Left wrist radiograph · lateral view · Siemens — 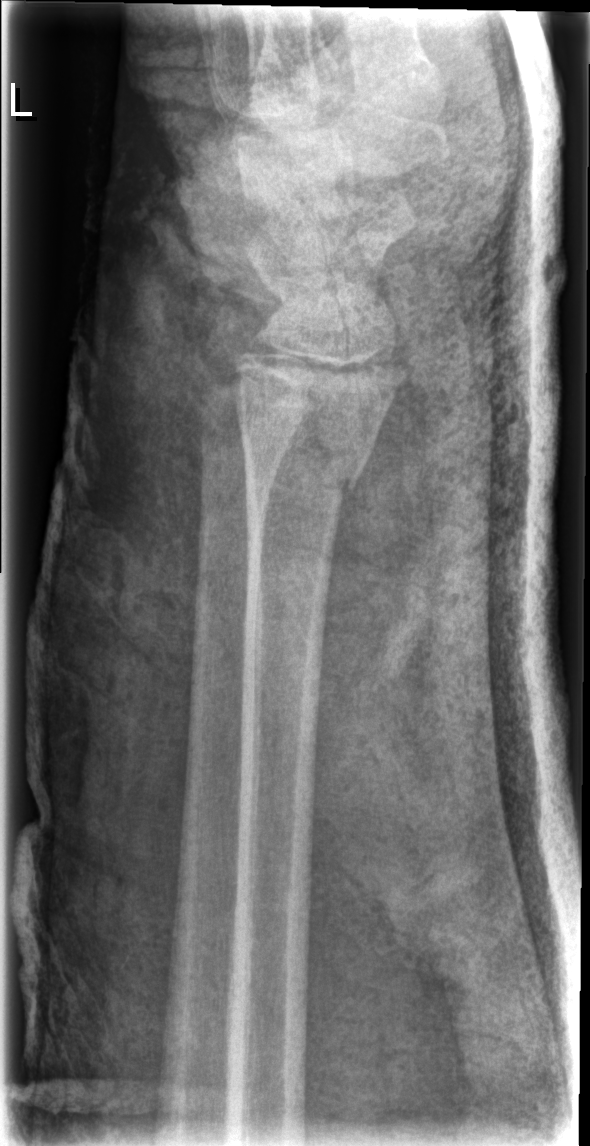
One Fx at bbox(232, 366, 376, 503).